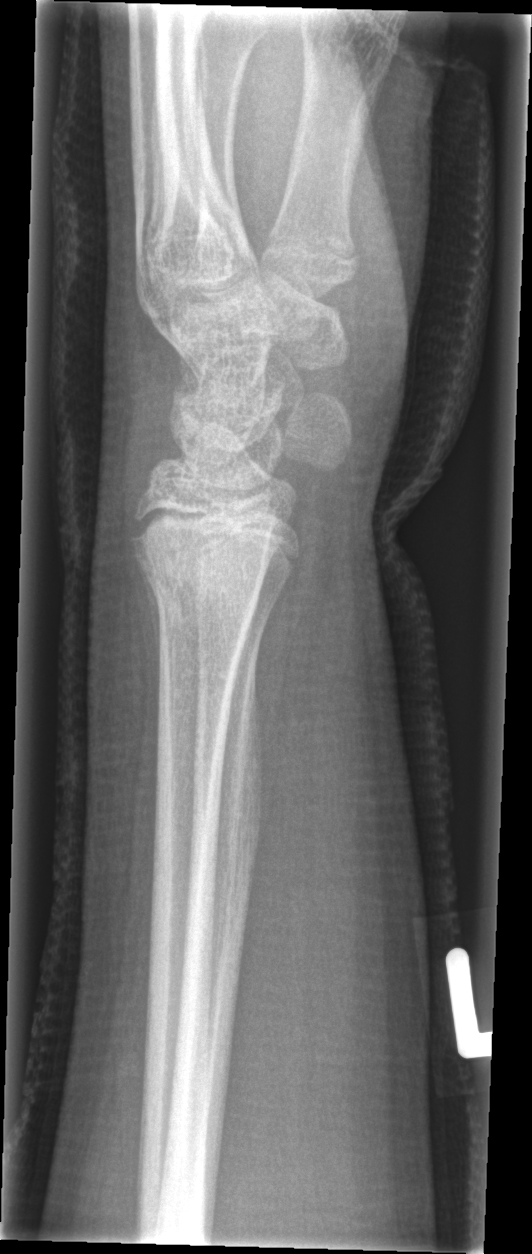

Lt wrist XR · lat view · imaged through cast · detector: Siemens.
(boxes as x1,y1,x2,y2 (top-left / bottom-right, pixel units))
Fx: 1 @ bbox(128, 505, 288, 620)
AO/OTA: 23r-M/3.1